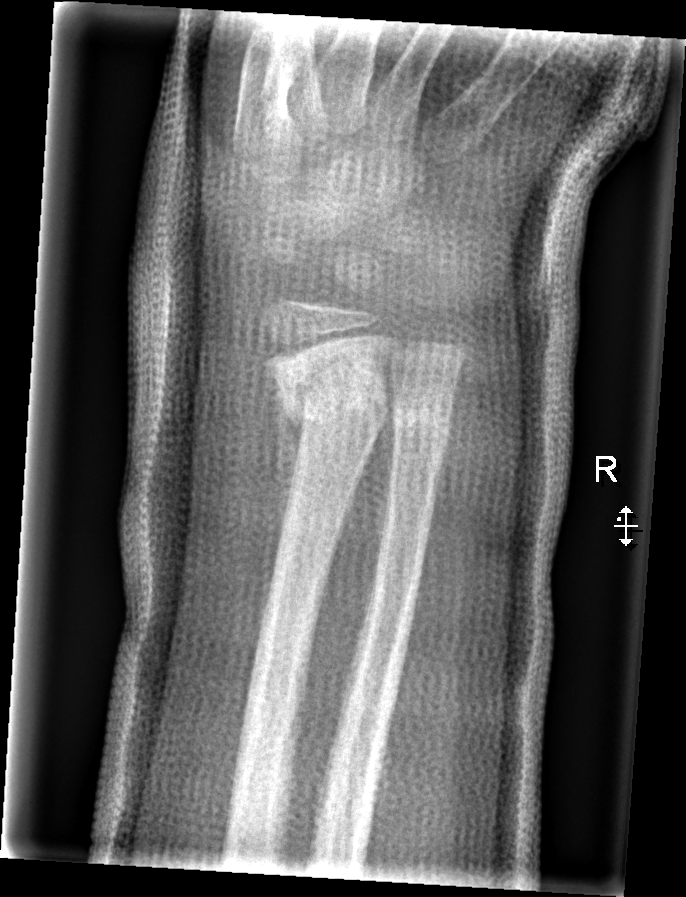 Frontal projection · Rt wrist plain film · pediatric patient (female, age 4.7) · in cast · 686x897 —
  ao: 23-M/3.1
  fracture: 2 @ (left=268, top=354, right=390, bottom=442); (left=387, top=383, right=457, bottom=438)